AP view, right wrist XR, pediatric patient (boy, age 7.5), imaged through cast, acquired on Siemens

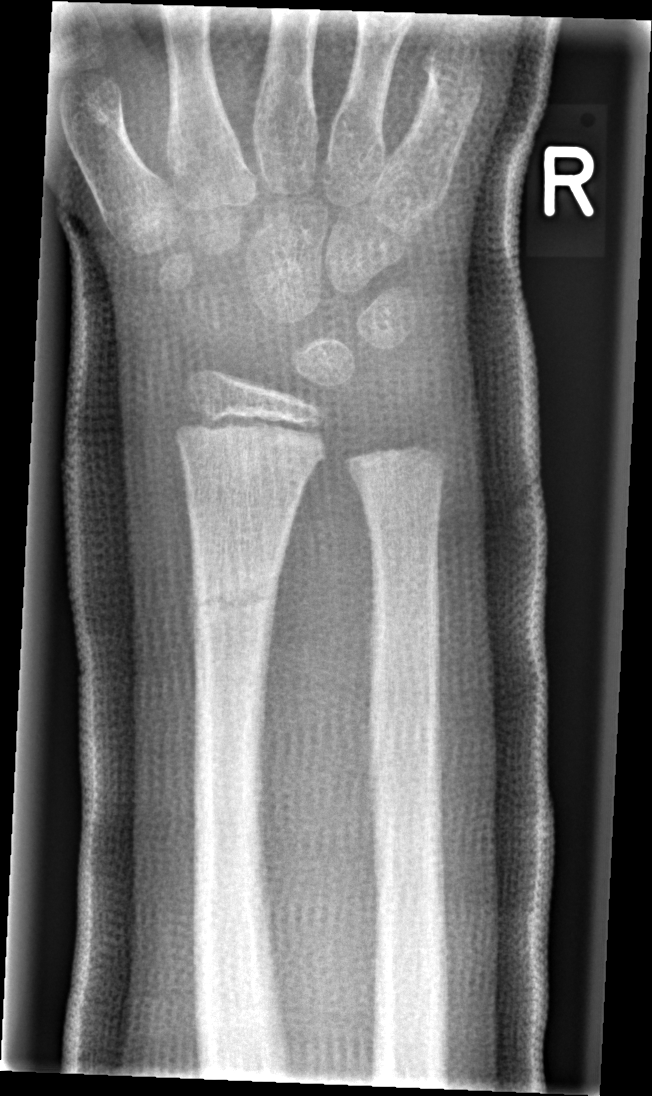
ao: 23r-M/3.1
fracture: [x1=186, y1=562, x2=281, y2=642]